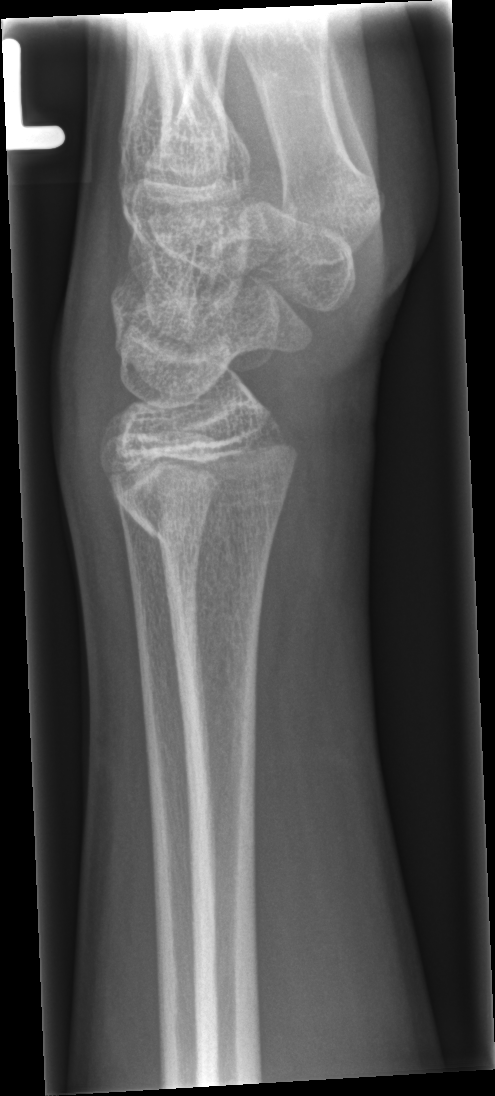
Lat; Lt wrist X-ray; male, 14.2 yo:
- Coordinates are [x1, y1, x2, y2] in image pixels.
- AO/OTA classification: 23r-E/2.1; 23u-E/7.
- Bone fracture identified at [104, 420, 300, 555].
- Soft-tissue finding — [46, 244, 129, 565].